Rt wrist X-ray | lateral projection | age 17 y, female | presentation radiograph | detector: Siemens —

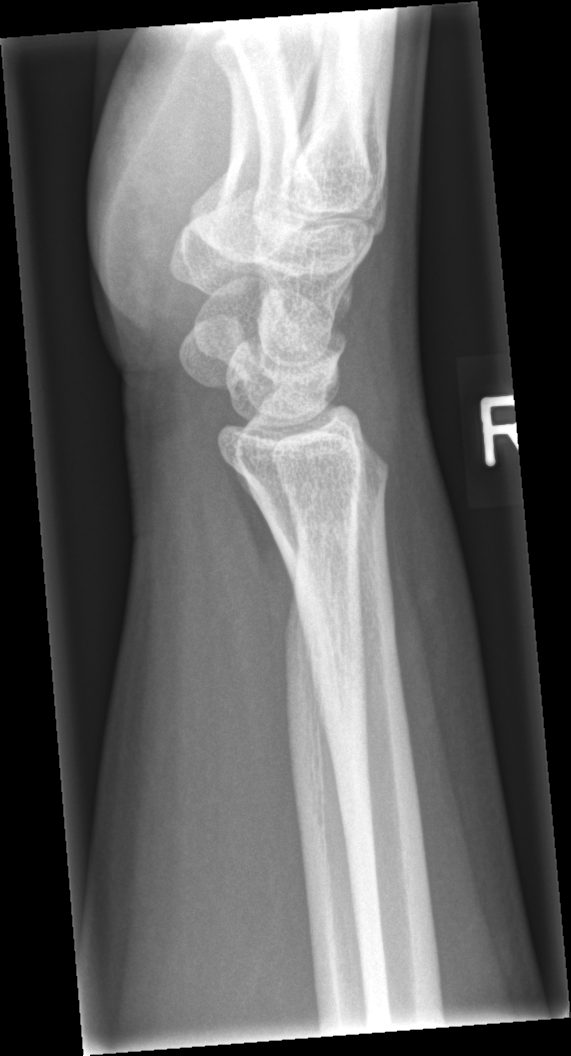
No fracture bounding box.